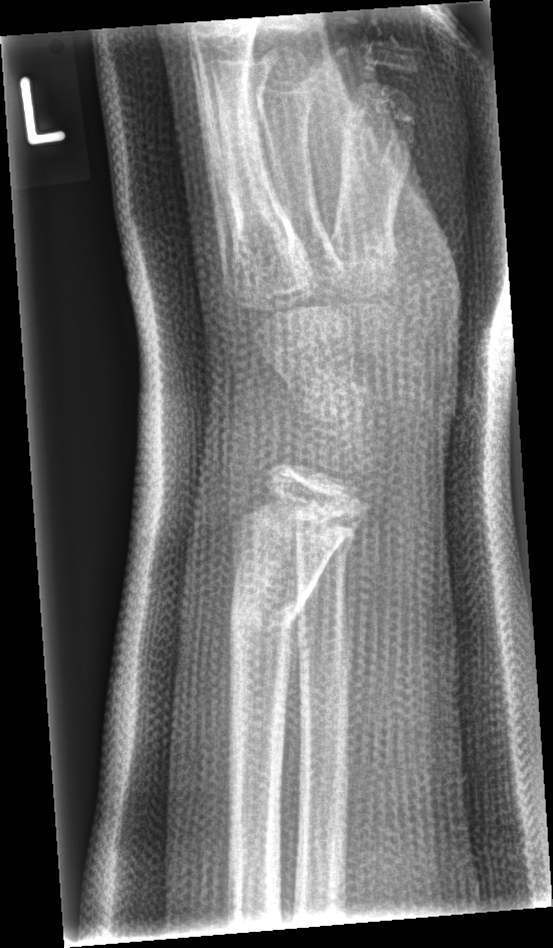
Lat view, left wrist plain film, image 79.6 mm wide —
AO code 23r-M/2.1. One fracture at <225,577>-<309,654>.